Left wrist XR | frontal view | pediatric patient (boy, age 6.5) | subsequent exam | cast present | image 78.6 mm wide | 546 x 792 px

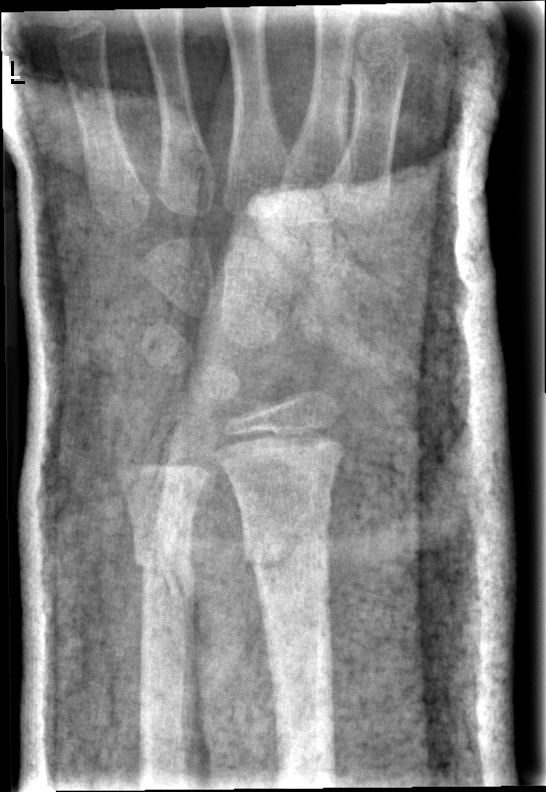
Fracture: (left=243, top=525, right=327, bottom=590); (left=130, top=528, right=196, bottom=587)